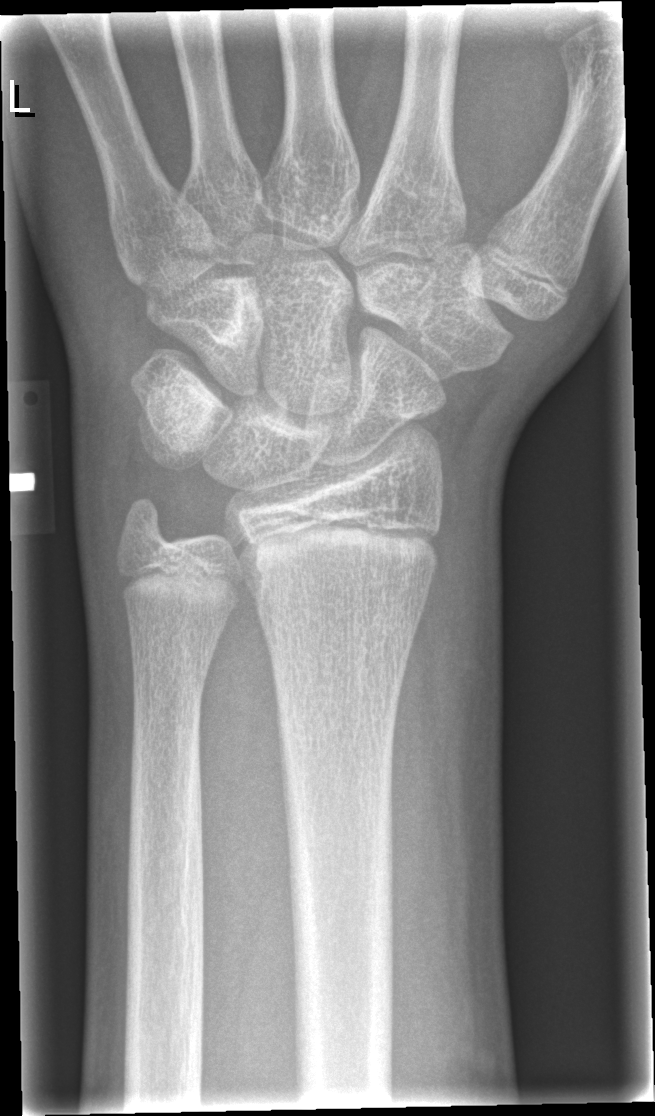
PA projection · left wrist XR · age 14.6 y, male · 655 x 1116 px:
Q: Locate any fractures.
A: No fracture bounding box